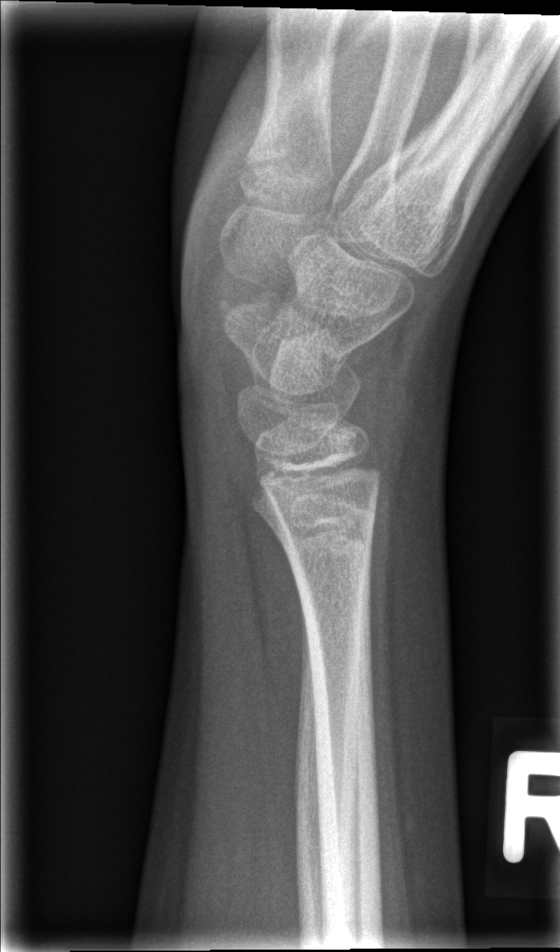 R wrist plain film · lateral projection · detector: Siemens
fracture = none labeled